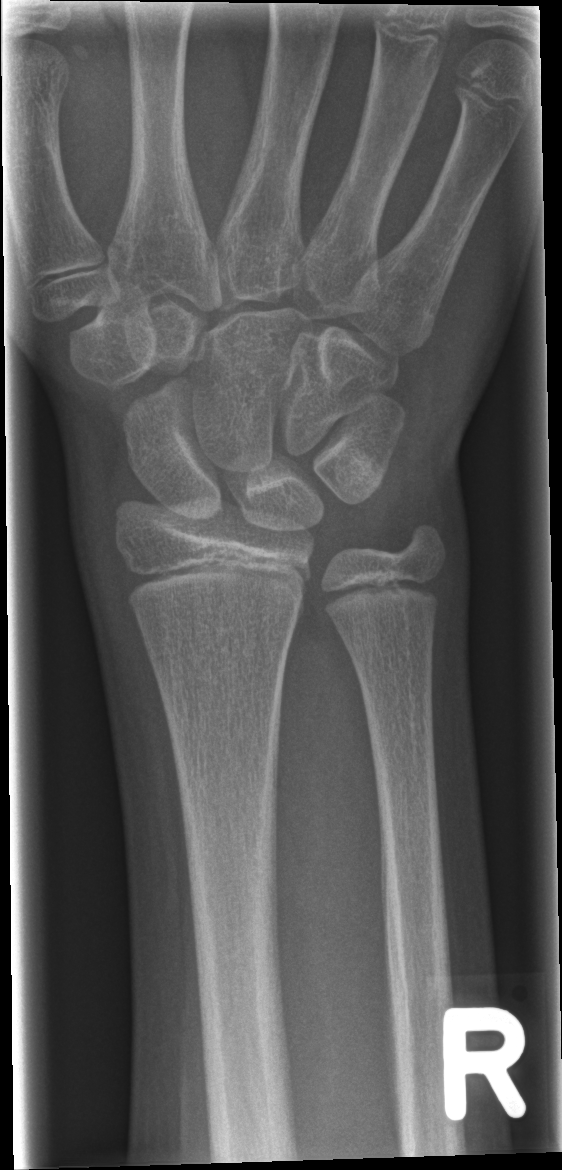 PA/AP view, right plain radiograph of the wrist, male, 11.7 yo, index exam, 562 x 1170 px
No fracture labeled.